Posteroanterior projection, left pediatric wrist radiograph, pediatric patient (boy, age 9.8), presentation radiograph
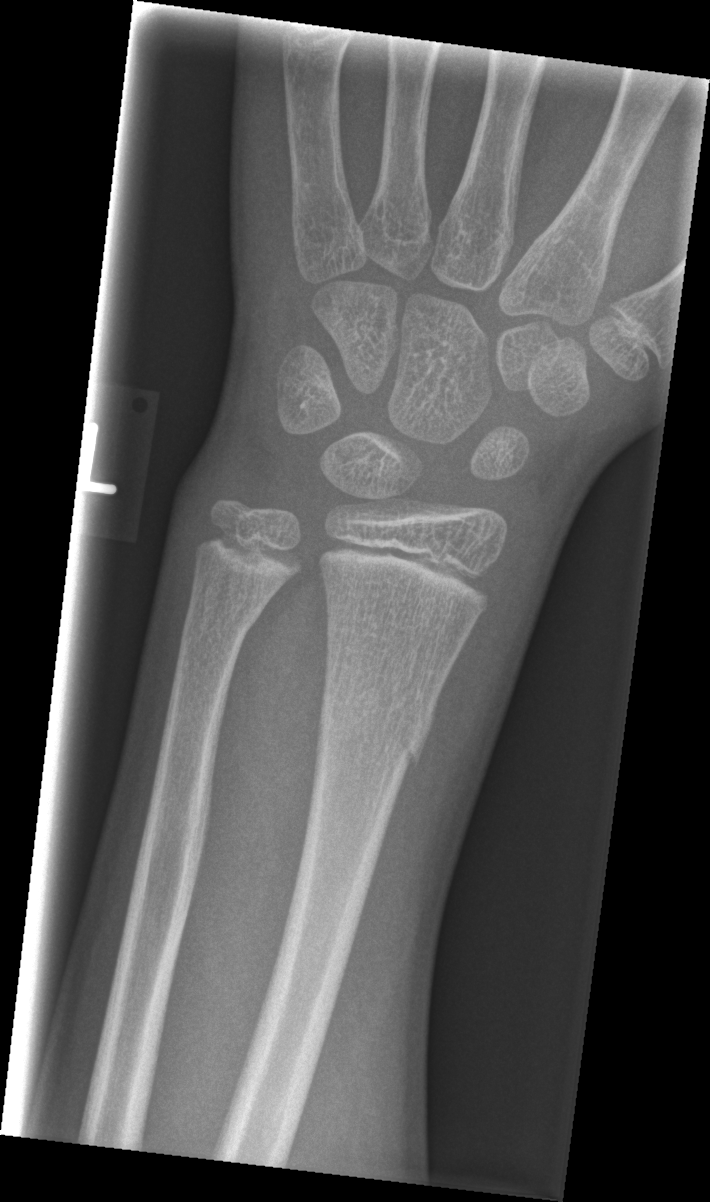 • Boxes as x1,y1,x2,y2 (top-left / bottom-right, pixel units).
• Two Fx at 314 693 439 775 | 177 595 264 651.